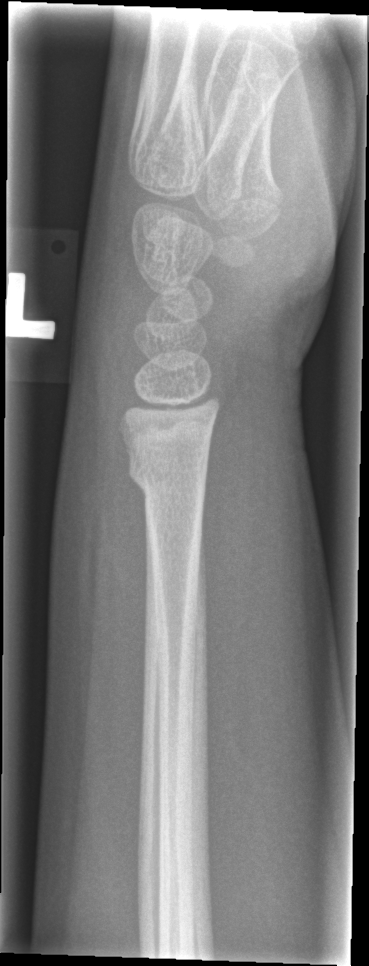 Left wrist radiograph; lat; female, 6.1 yo:
Fracture identified at (124, 442, 213, 509).